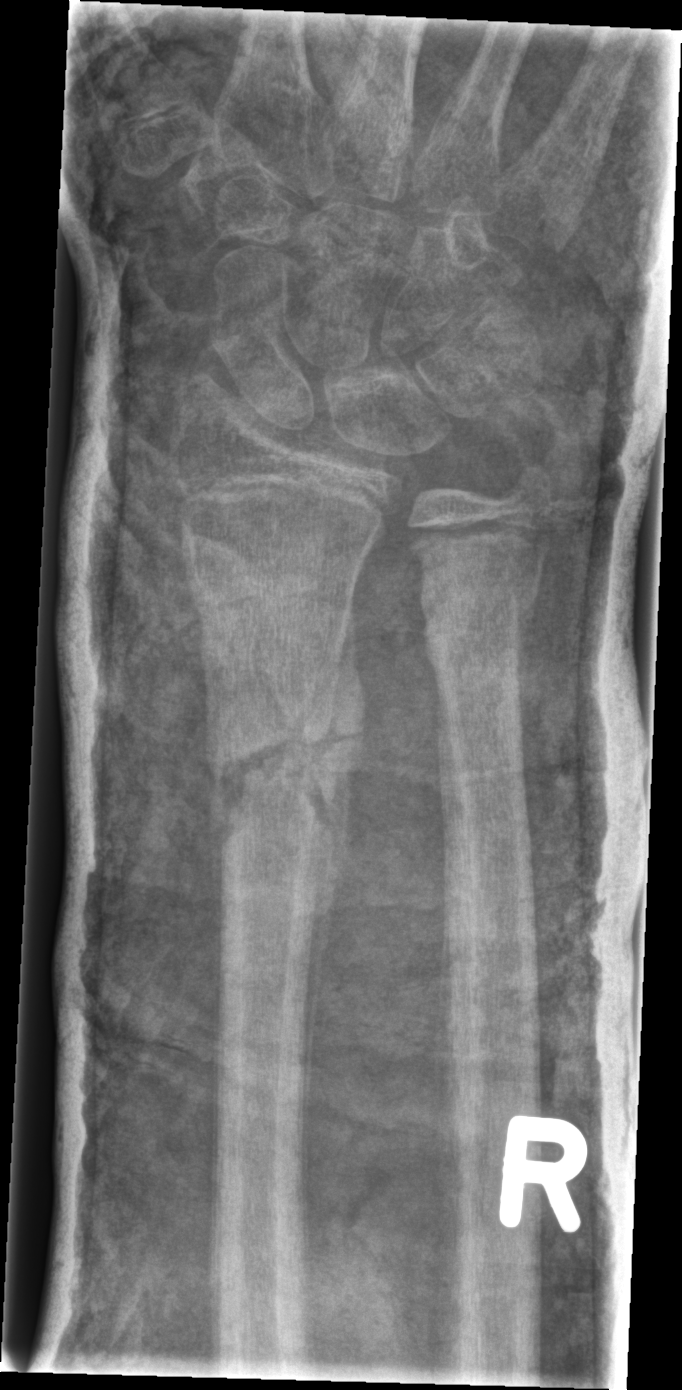
R wrist plain film · PA projection · age 14.9 y, boy · follow-up study · imaged through cast · image 98.2 mm wide:
Periosteal reaction identified at [x1=297, y1=582, x2=367, y2=1162]. Reduced bone mineral density. Two fractures at [x1=195, y1=711, x2=346, y2=839] [x1=408, y1=567, x2=541, y2=665].